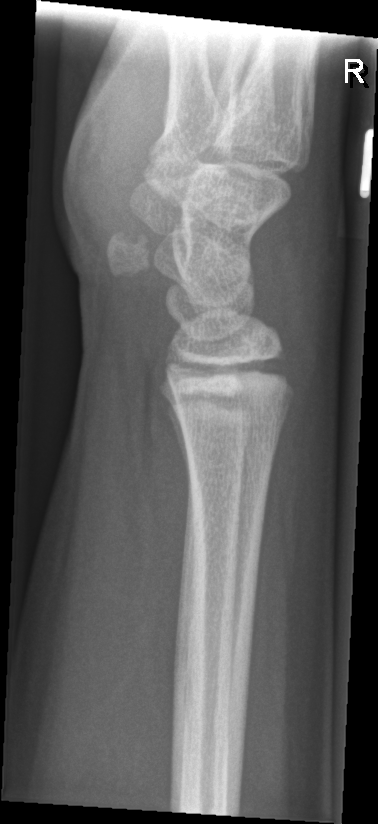 Lat view, R pediatric wrist radiograph
Fx: none.